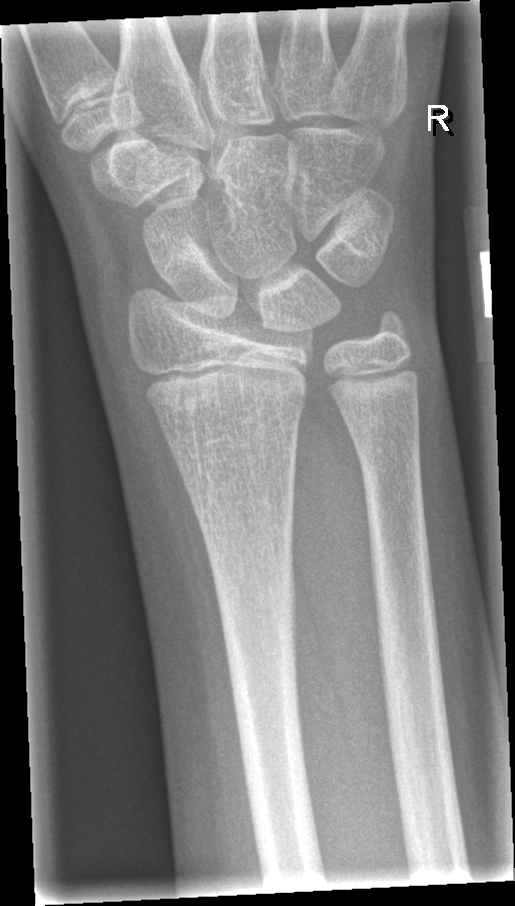

Rt wrist X-ray; frontal projection
Bone fracture: none labeled